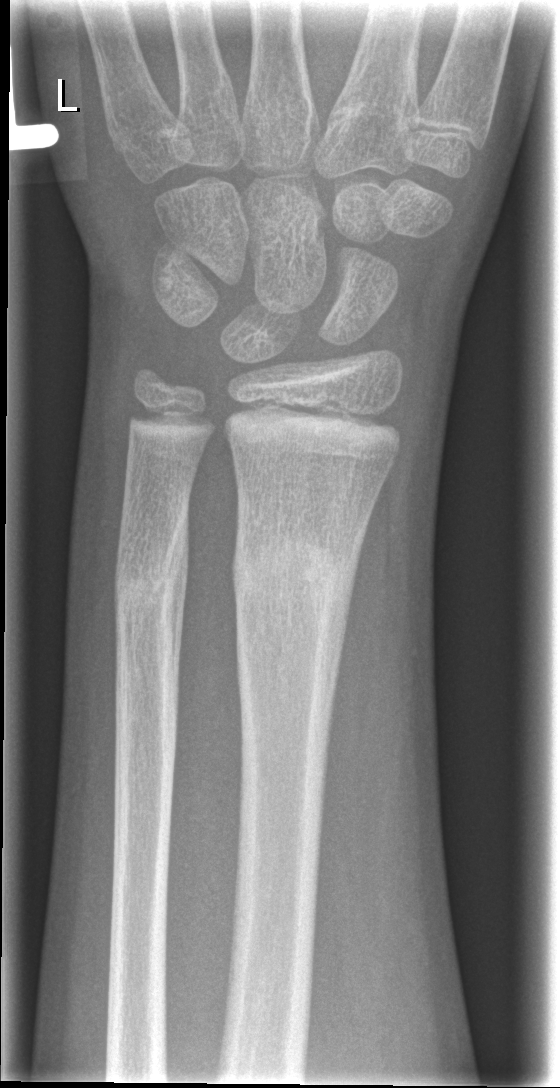
AP view · left wrist radiograph · male, 10.2 yo · follow-up study
AO classification: 23-M/3.1
Fx: (left=230, top=527, right=353, bottom=729); (left=111, top=508, right=190, bottom=677)
osteopenia: present